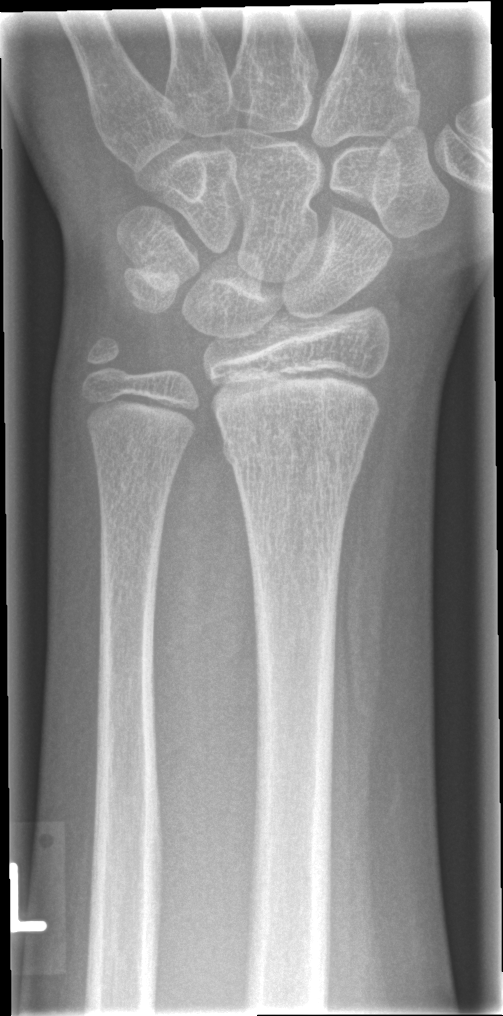
Lt wrist radiograph, AP projection, age 11.6 y, male, presentation radiograph.
FINDINGS: AO/OTA classification: 23r-M/2.1. Fx — 217,422,368,491; 78,333,131,386.